Lat, right wrist radiograph, follow-up study 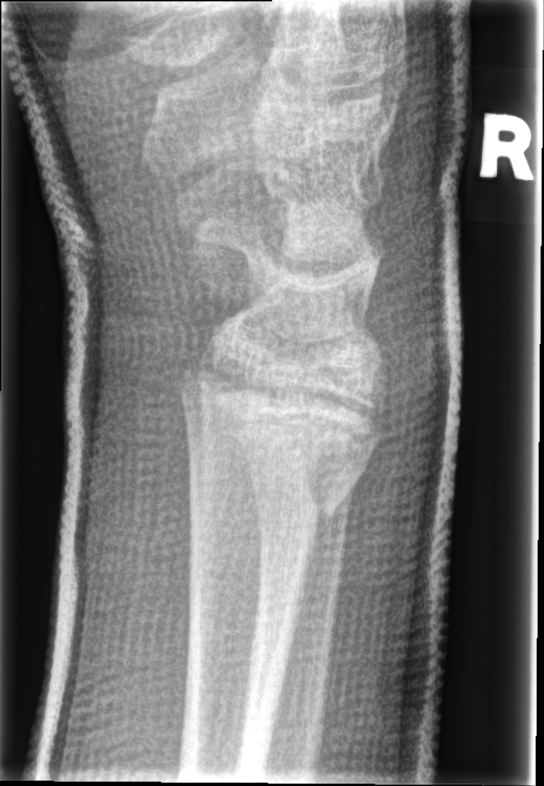
Fx: <174,352>-<389,538>. AO/OTA classification: 23r-E/2.1; 23u-E/7.